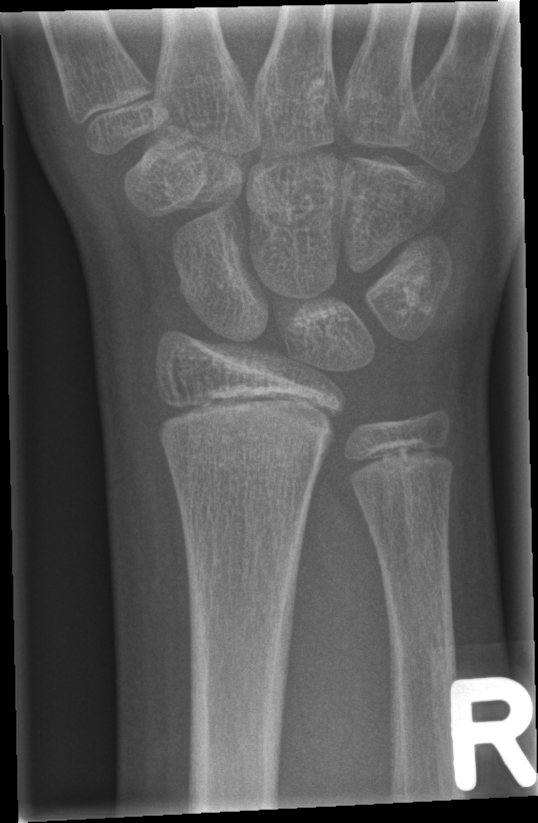

Rt wrist X-ray | PA/AP projection
Fx present but not clearly seen in this view. Fracture classified AO/OTA 23r-M/2.1.